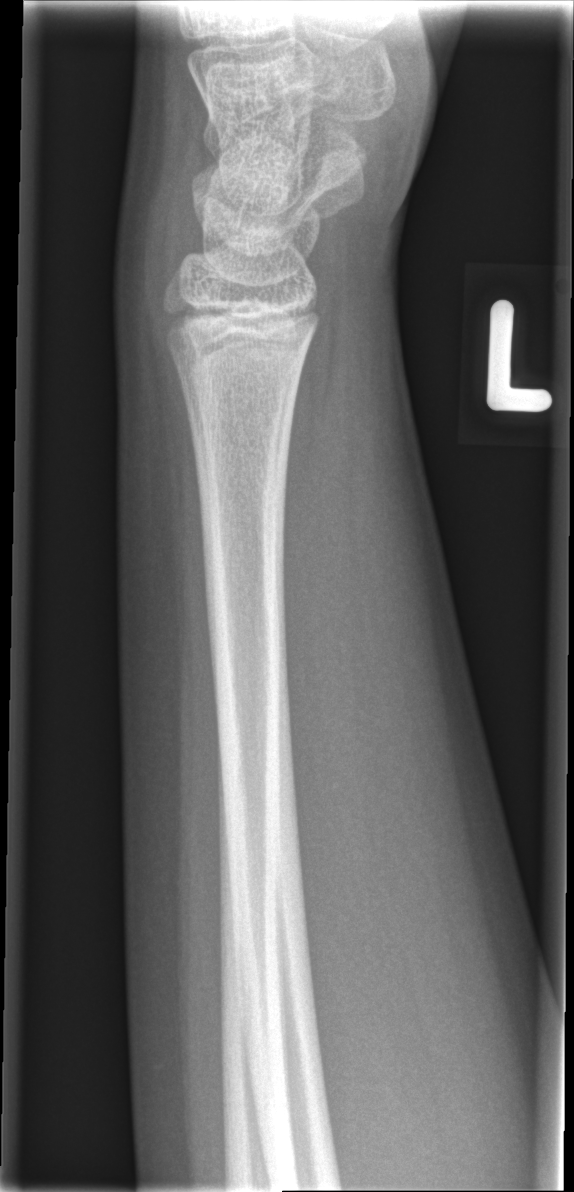

Left wrist X-ray · lat · 12-year-old male · image 82.7 mm wide · 574 by 1192 pixels.
* Fracture: none labeled.